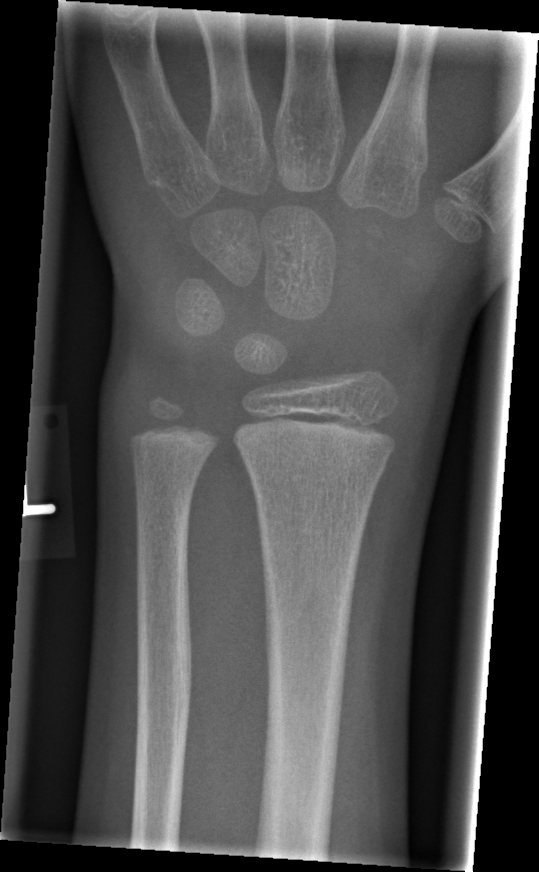

L wrist XR, PA projection, image 77.6 mm wide
Pixel coordinates, top-left origin, xyxy.
AO/OTA classification: 23r-M/2.1.
Fracture — [242, 445, 391, 487].